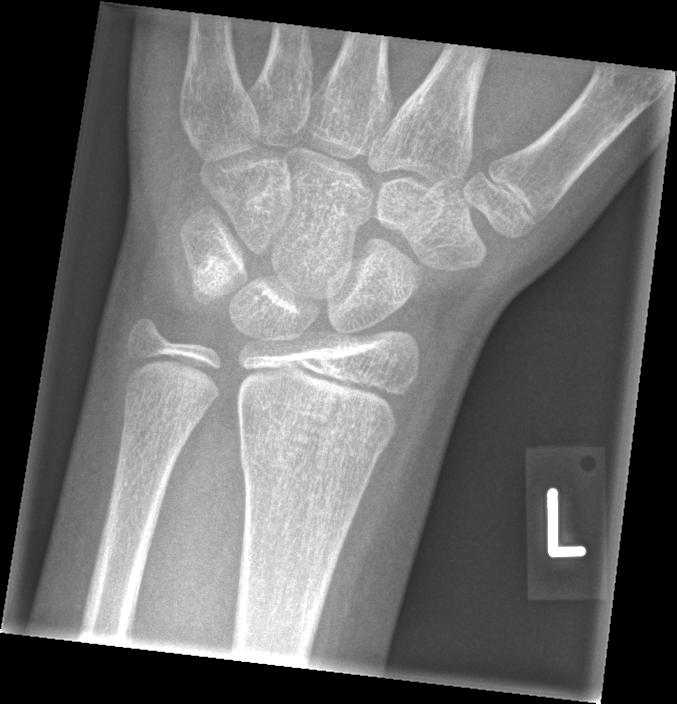

L wrist X-ray | frontal | pediatric patient (female, age 10)
AO code: 23r-M/2.1
fracture: 237 422 392 476